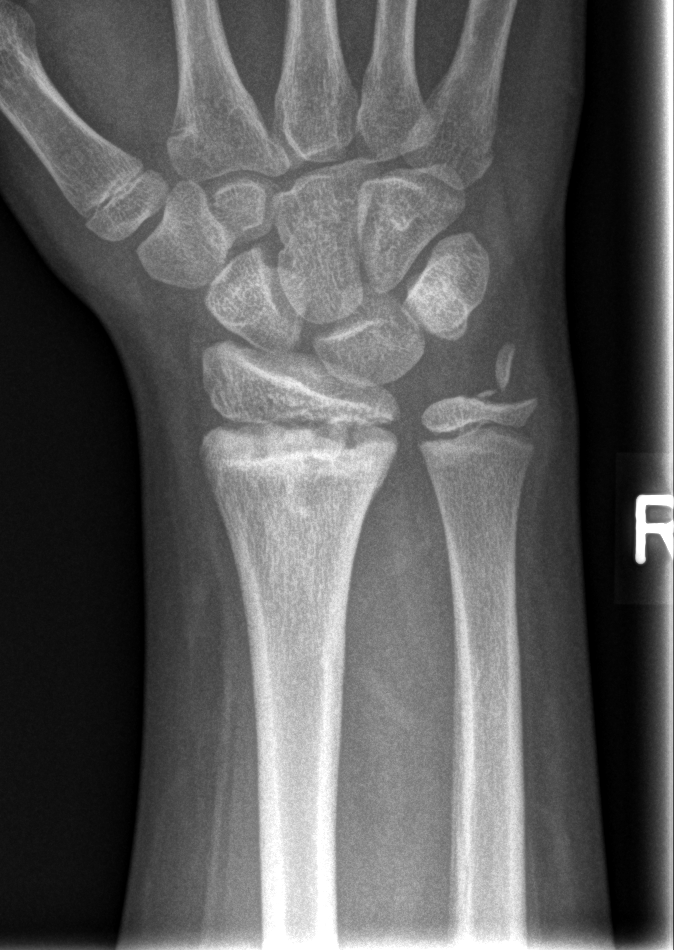

R wrist plain film | frontal view | image size 674x950.
AO/OTA: 23r-E/2.1; 23u-E/7
Bone fracture: (left=197, top=408, right=400, bottom=494), (left=474, top=340, right=540, bottom=412)